Lateral | Rt pediatric wrist radiograph | age 13.2 y, boy.
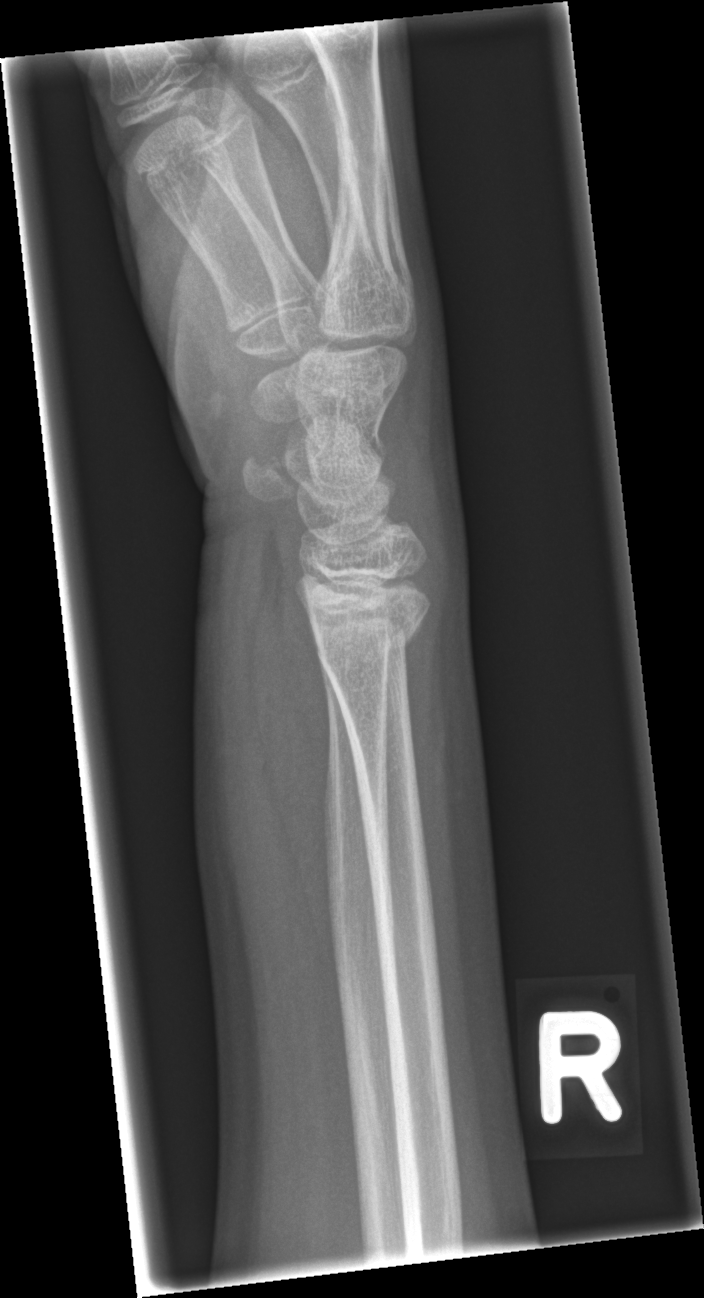
Pixel coordinates, top-left origin, xyxy. Pronator quadratus fat-pad sign identified at 245 505 338 963. AO code 23r-E/2.1. Fracture identified at 312 563 435 681.